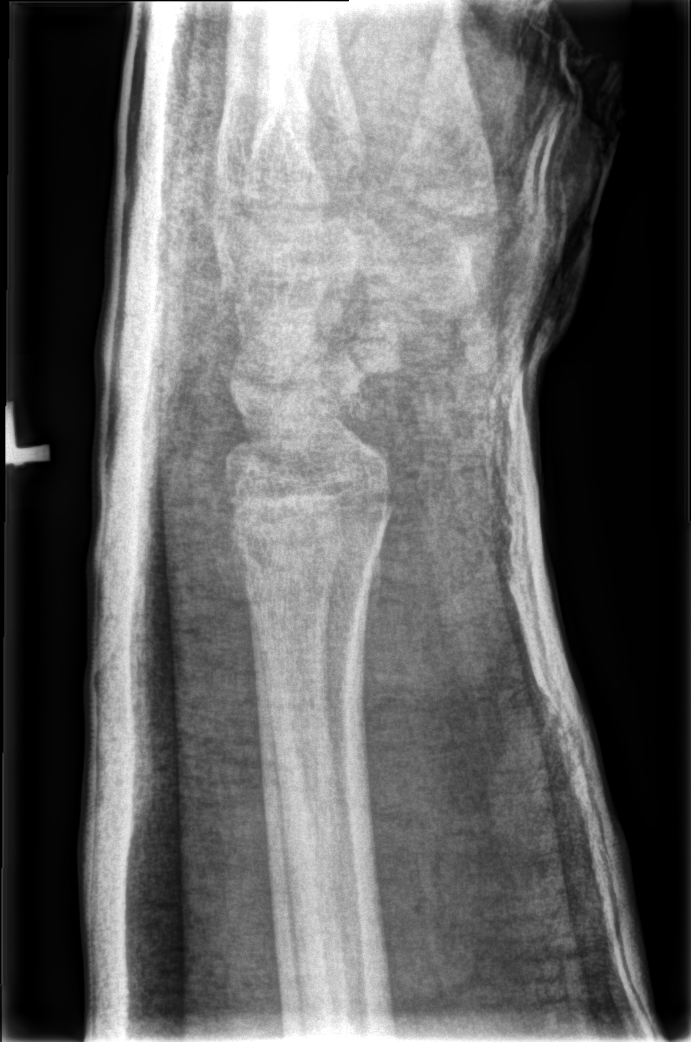 Left wrist X-ray | lat projection | pediatric patient (male, age 16.5) | follow-up | cast in situ.
Findings: Fracture classified AO/OTA 23r-M/3.1; 23u-E/7. Fracture identified at bbox(224, 485, 393, 593).